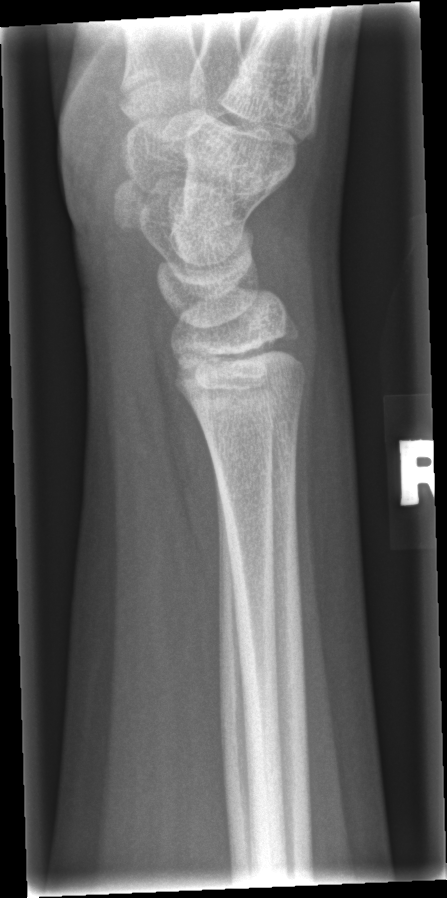

Right wrist plain film · lateral projection · index exam:
No fracture labeled.